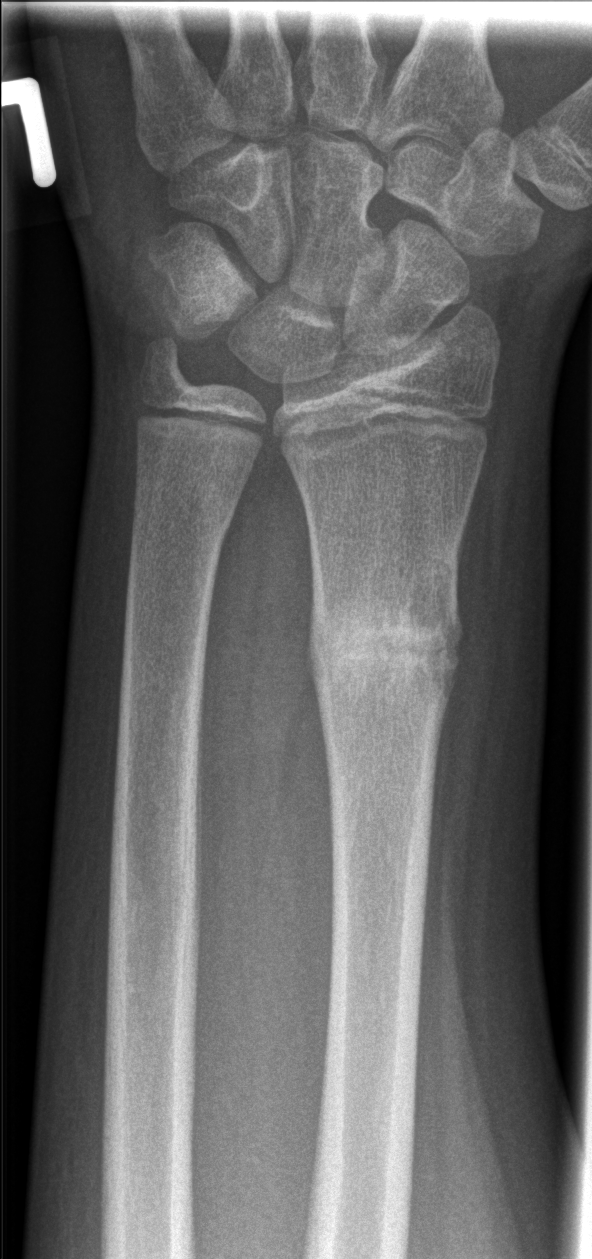 L wrist X-ray | frontal projection | acquired on Siemens:
# coordinates are [x1, y1, x2, y2] in image pixels
ao: 23r-M/3.1; 23u-M/2.1
fracture: bbox(306, 594, 461, 712), bbox(126, 477, 240, 554)